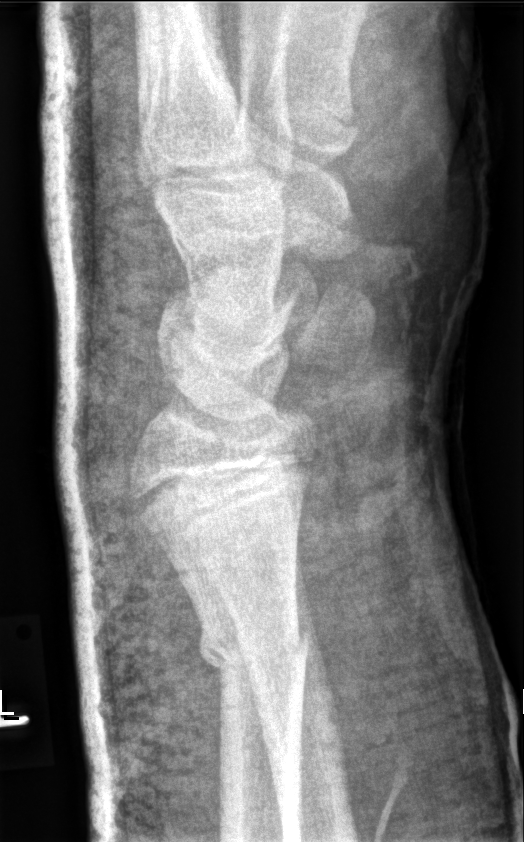

Lat view | Lt wrist radiograph | pediatric patient (male, age 13.8) | cast present —
FINDINGS: (coordinates are [x1, y1, x2, y2] in image pixels) One Fx at <196,610>-<313,678>.